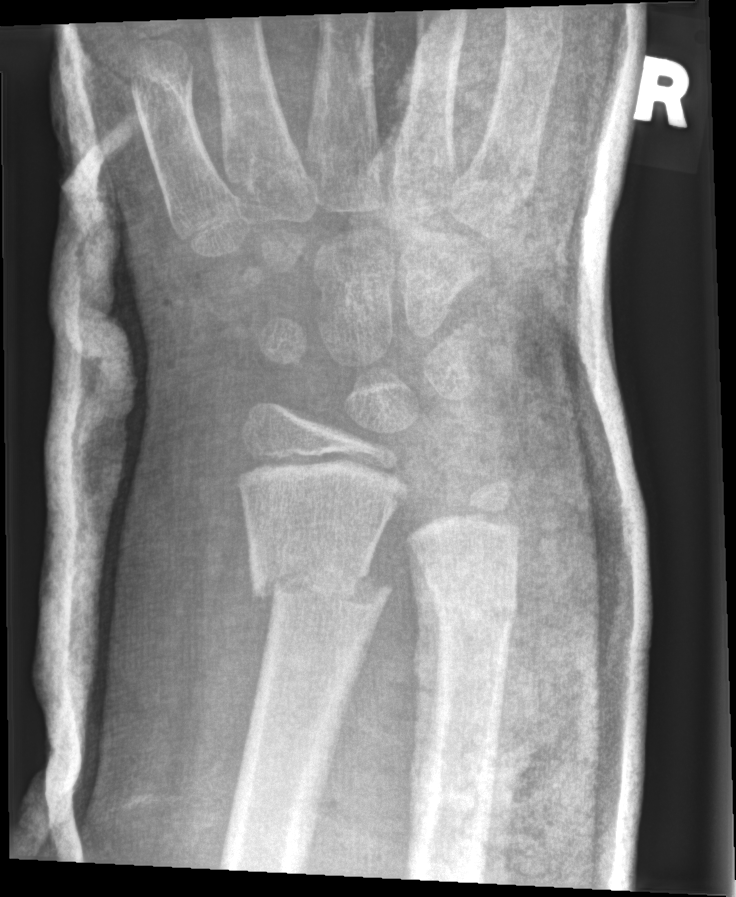
R wrist radiograph | AP view | 8.6y M | cast present
(boxes as x1,y1,x2,y2 (top-left / bottom-right, pixel units))
Periosteal new bone = [x1=409, y1=541, x2=449, y2=849]
Bone fracture = [x1=244, y1=551, x2=394, y2=626] [x1=429, y1=591, x2=523, y2=635]